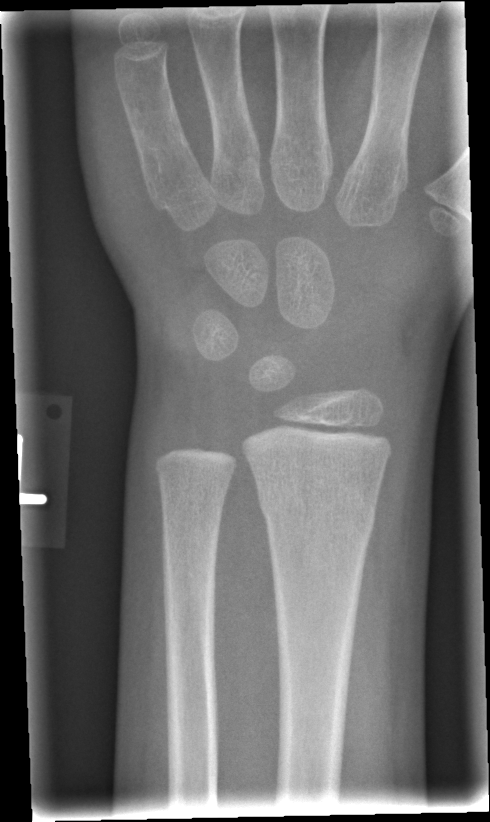 L wrist plain film · frontal view · presentation radiograph · Siemens.
{"fracture": "[254, 478, 379, 543]"}